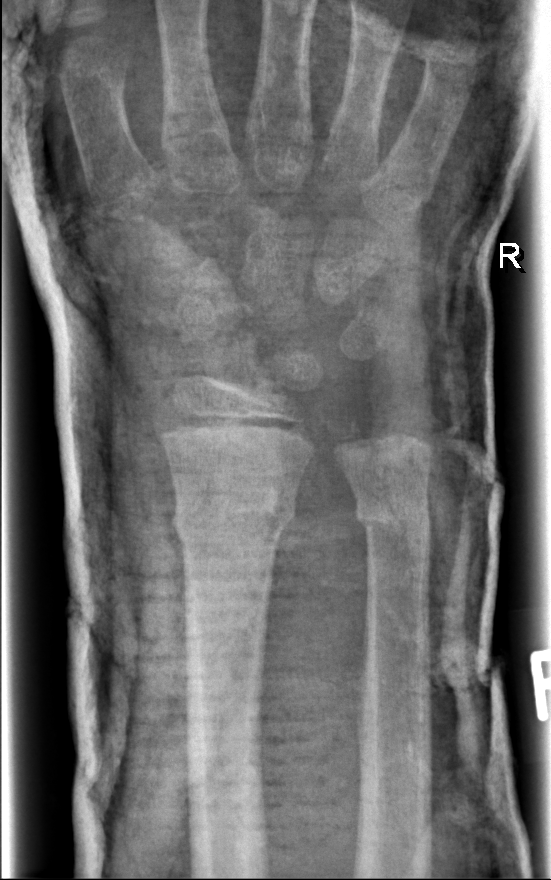 Posteroanterior view | right wrist XR:
Fracture = bbox(168, 490, 300, 557); bbox(351, 491, 436, 552)